Lateral view, left pediatric wrist radiograph, male, 12.2 yo, detector: Siemens
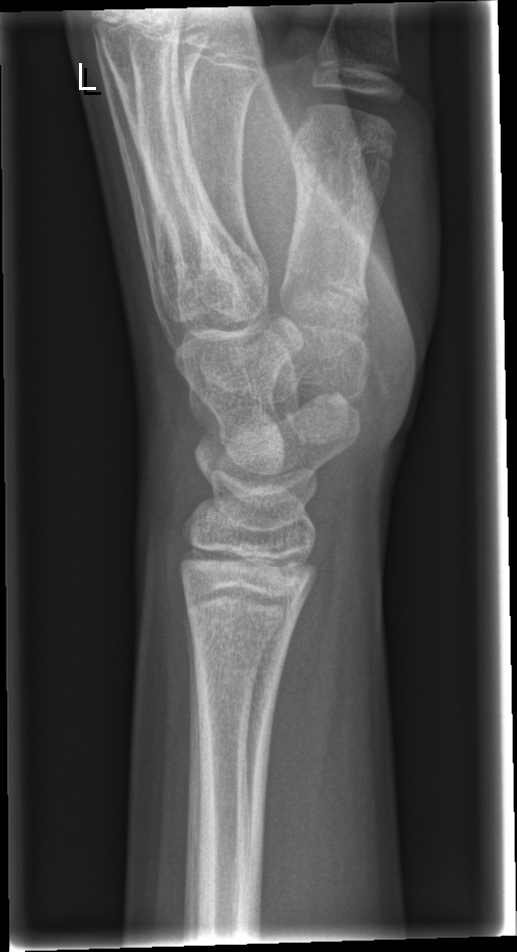
fracture: none labeled